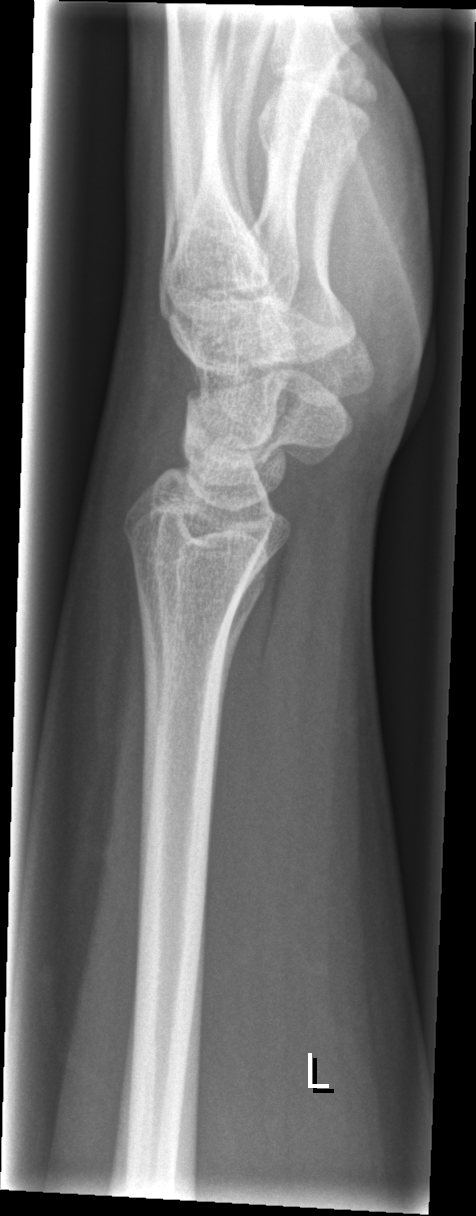

Lt wrist XR · lat · age 15.4 y, girl · presentation radiograph.
bone fracture: none labeled